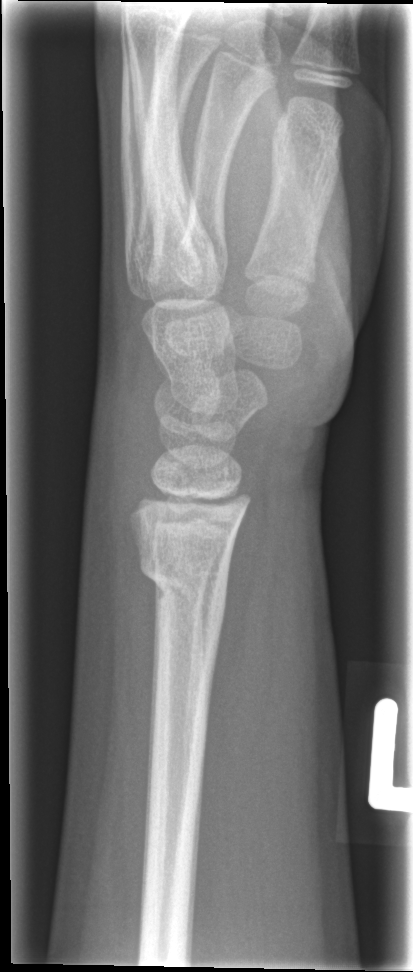 Lat projection, L wrist radiograph, female, 6.5 yo, image width 59.5 mm.
AO/OTA = 23r-M/2.1
fracture = 1 @ 136,556,228,606